Rt plain radiograph of the wrist, frontal, pediatric patient (girl, age 12), 601 x 1142 px.
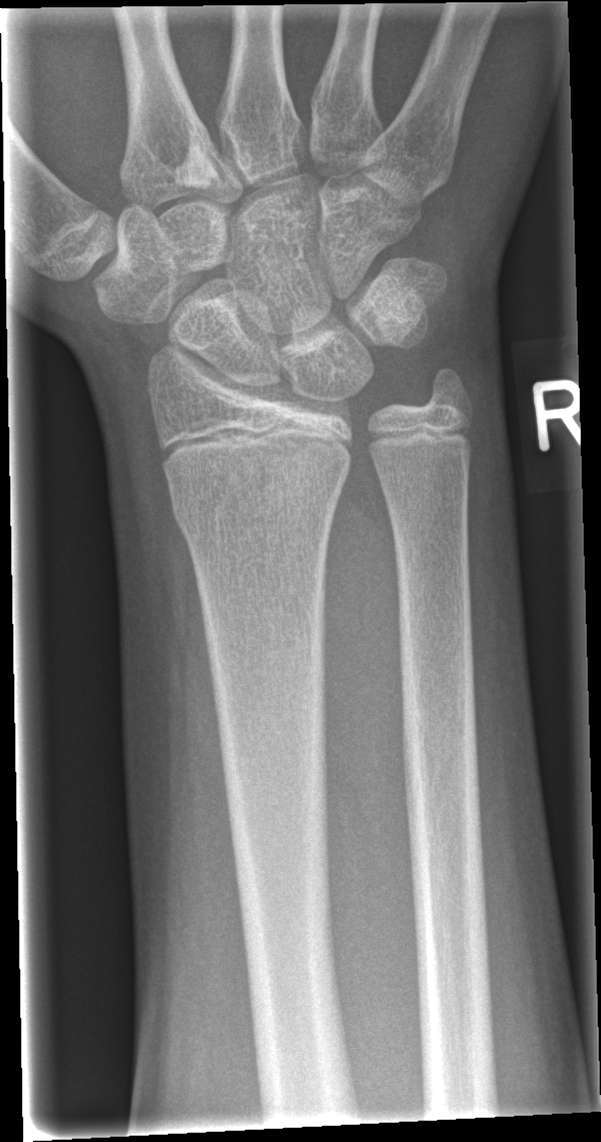

(coordinates are [x1, y1, x2, y2] in image pixels)
Bone fracture = [x1=167, y1=451, x2=351, y2=546]